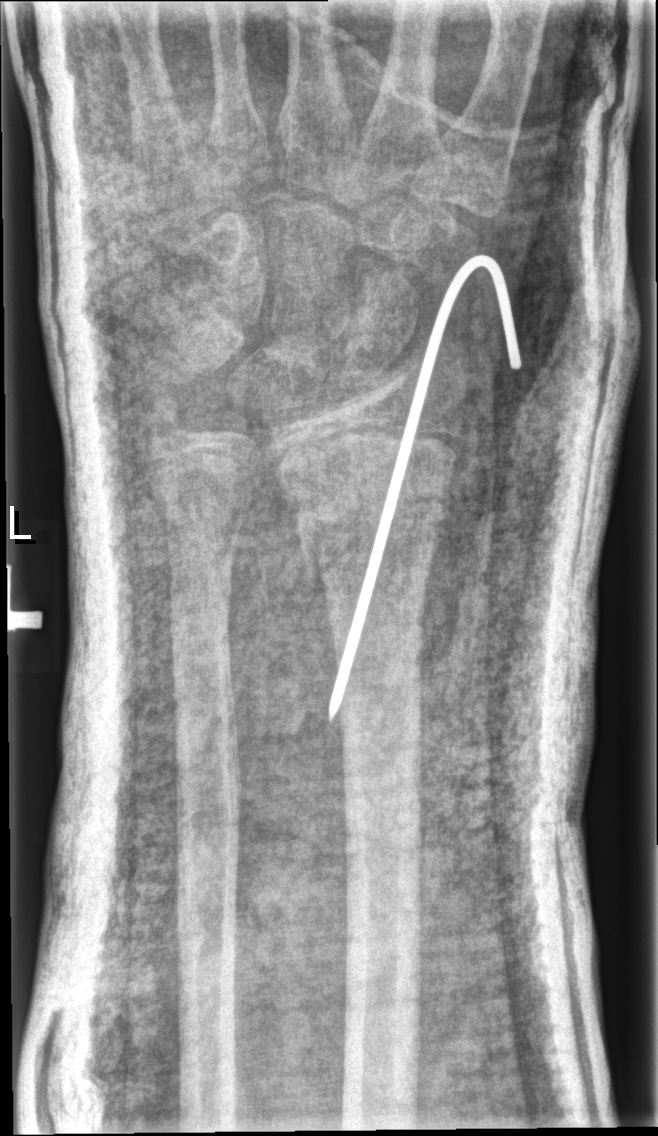

Left wrist X-ray · PA projection · in cast · image width 94.8 mm —
metallic implant: [326, 255, 522, 725]
fracture: [286, 461, 452, 593]; [166, 575, 235, 658]; [141, 390, 196, 450]
AO/OTA: 23r-M/3.1; 23u-M/2.1; 23u-E/7